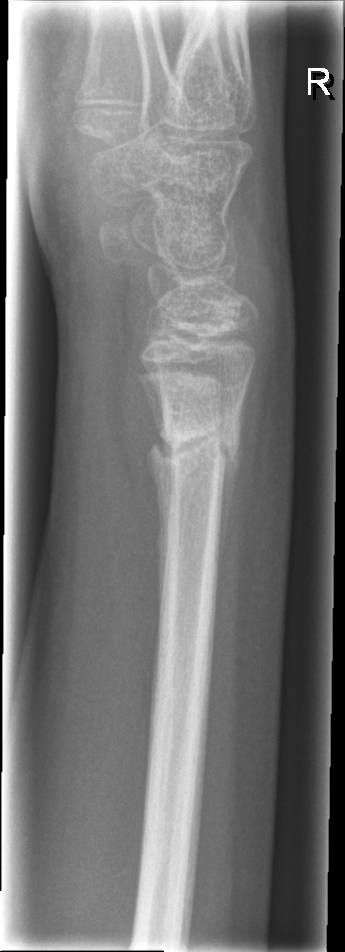

Rt wrist plain film | lat view | 49.7 mm image width —
Coordinates are [x1, y1, x2, y2] in image pixels. Periosteal new bone: 216,372,250,594
  147,441,172,619. One fracture at 144,414,246,479.